PA/AP view; Rt pediatric wrist radiograph; 103.7 mm image width: 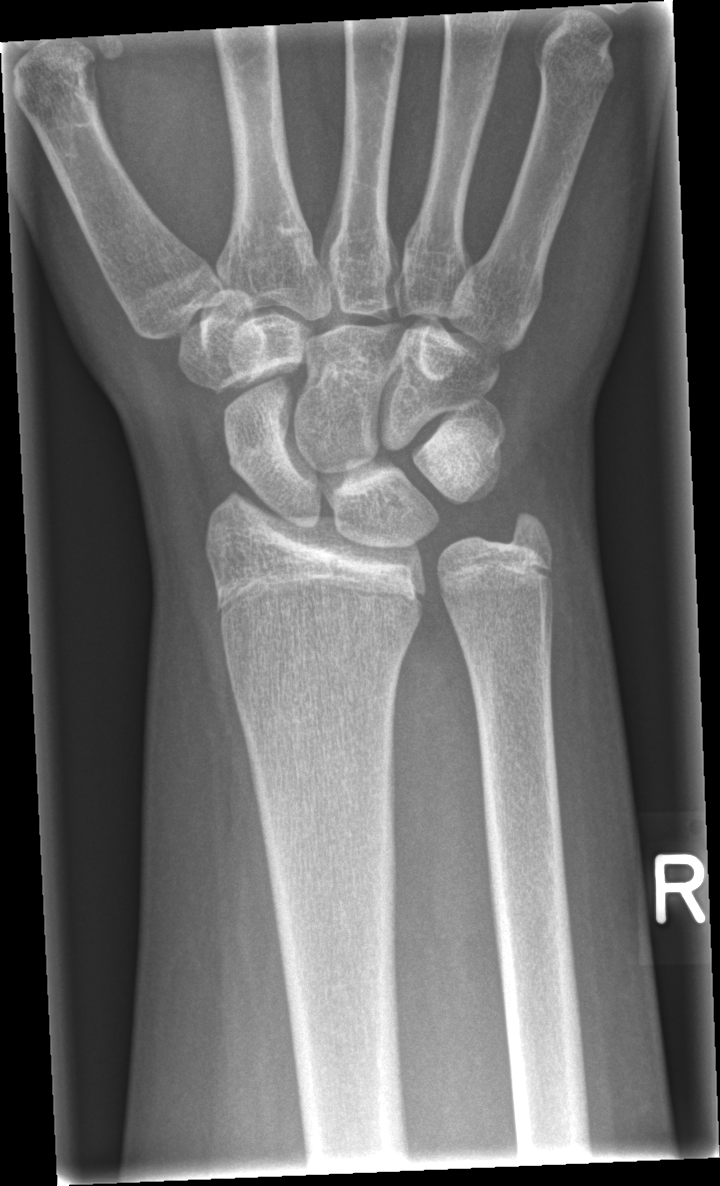
Fracture: none labeled.